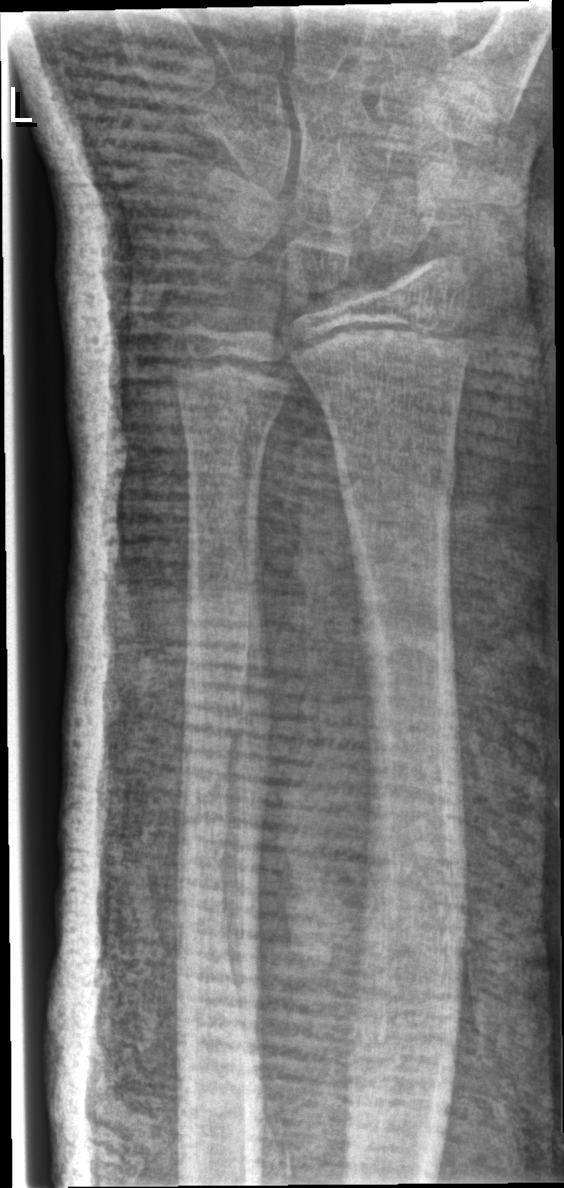
Left plain radiograph of the wrist; frontal view; subsequent exam; in cast; 564 by 1188 pixels:
• AO code 23r-M/3.1.
• Fracture: (334, 459, 457, 521).